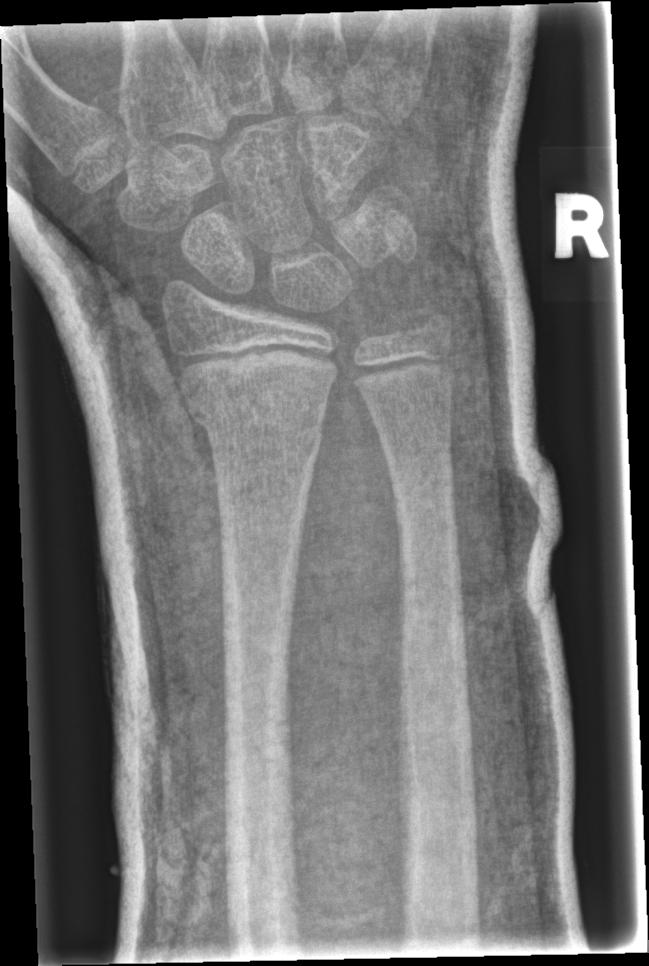
Right wrist XR, AP, pediatric patient (girl, age 9.8), cast present:
Fractures — <184,386>-<330,448> <402,294>-<459,350>.